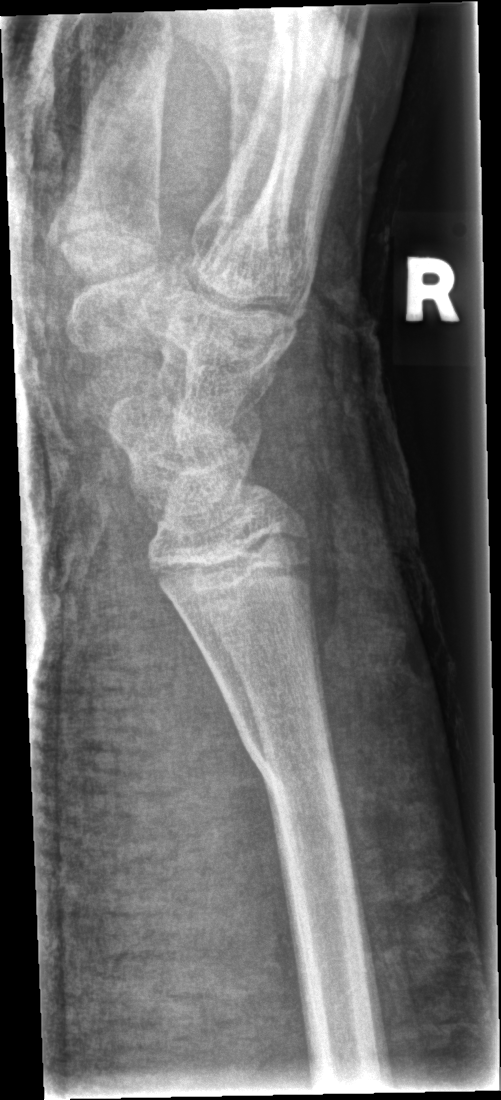 Lat projection | right wrist plain film:
Coordinates are [x1, y1, x2, y2] in image pixels. Fracture: 239,733,339,812. AO code 23r-M/2.1; 23u-E/7.